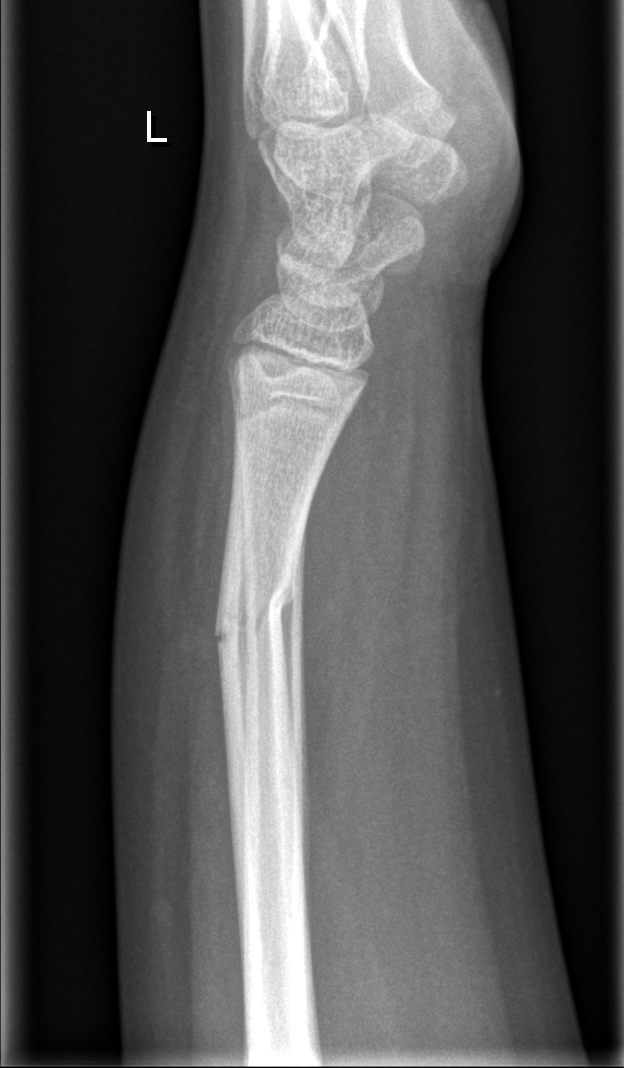
Left wrist plain film; lateral projection; age 11.3 y, male; presentation radiograph —
(boxes as x1,y1,x2,y2 (top-left / bottom-right, pixel units))
Bone fracture = 1 @ bbox(211, 556, 300, 656)
AO/OTA = 22r-D/2.1
Positive pronator fat-pad sign = bbox(302, 363, 397, 782)